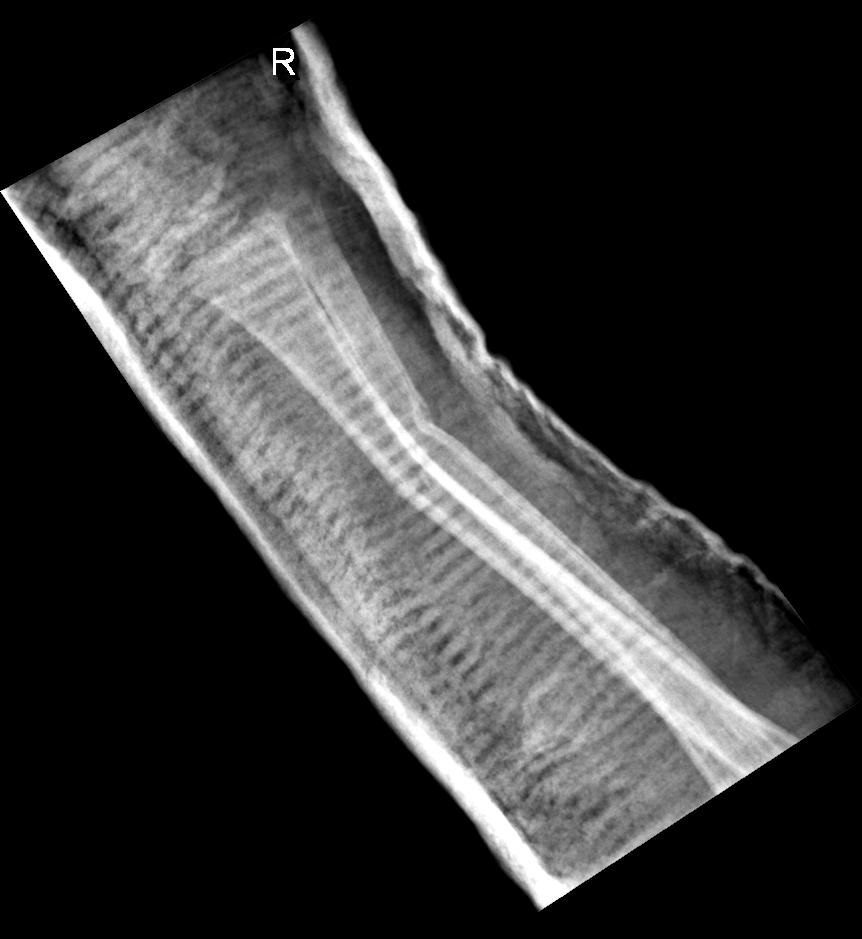
Lat; right wrist radiograph; follow-up study; 862 x 939 px:
Boxes as x1,y1,x2,y2 (top-left / bottom-right, pixel units).
Bone fracture: (left=384, top=381, right=446, bottom=439), (left=383, top=433, right=436, bottom=500).
AO code 22-D/2.1.